R wrist X-ray · PA view · presentation radiograph.
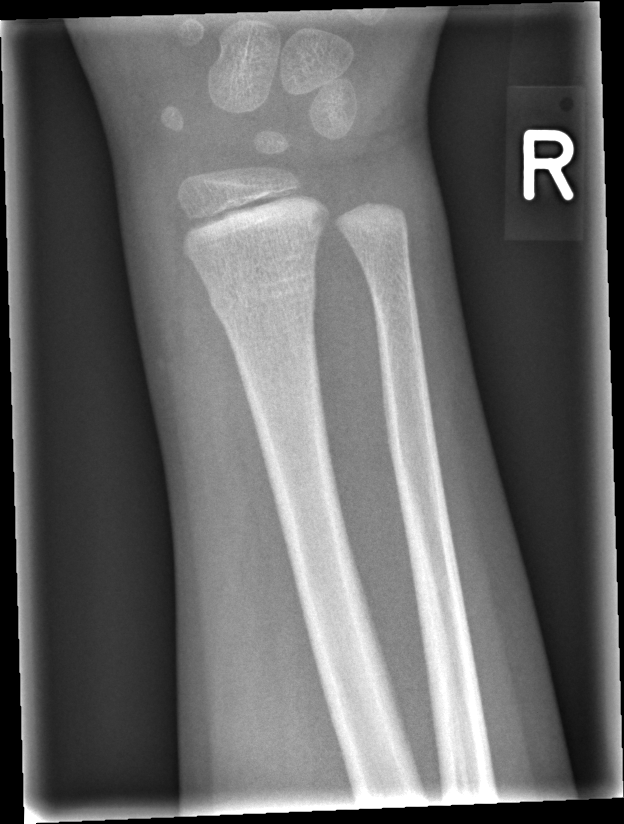

Fx = <204,267>-<320,328>